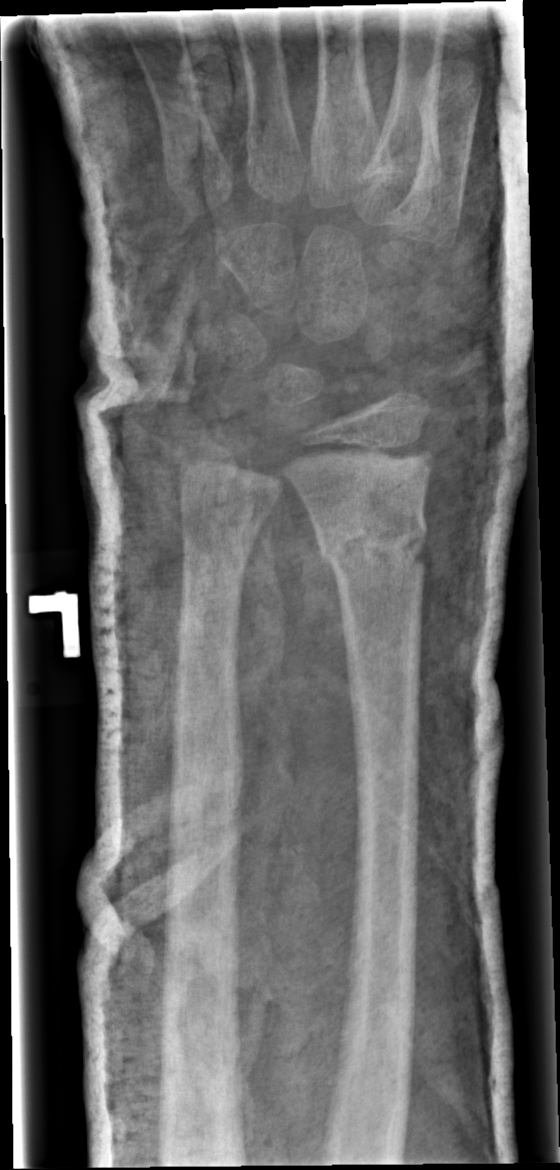 AP, Lt pediatric wrist radiograph, subsequent exam, cast in situ, Siemens —
Bone fracture: [x1=315, y1=507, x2=433, y2=575]